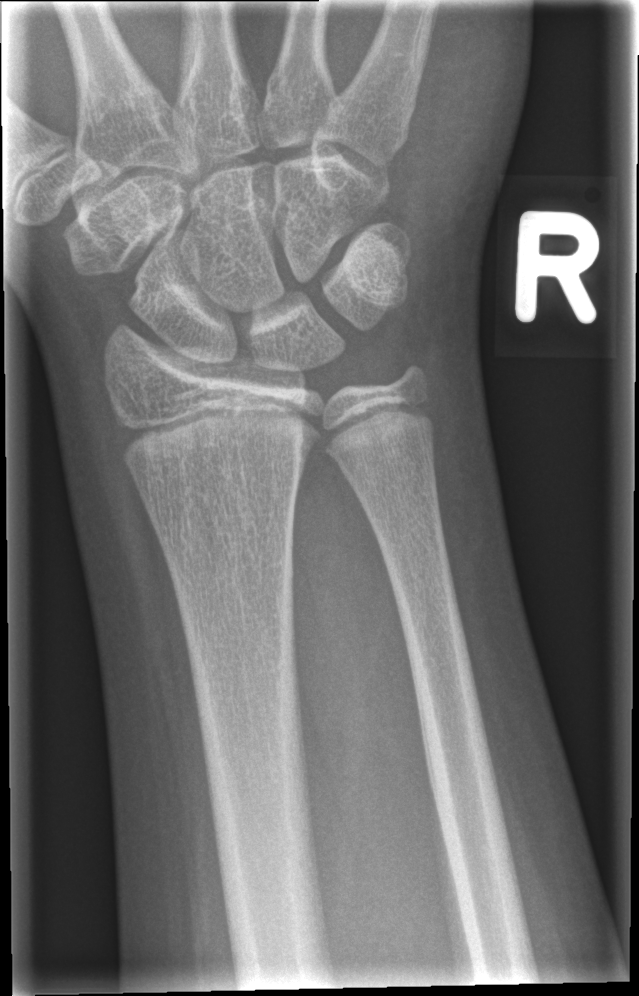
AP | Rt wrist plain film | acquired on Siemens
• No fracture annotation.